Lat · R wrist plain film · male, 11.9 yo · follow-up study.

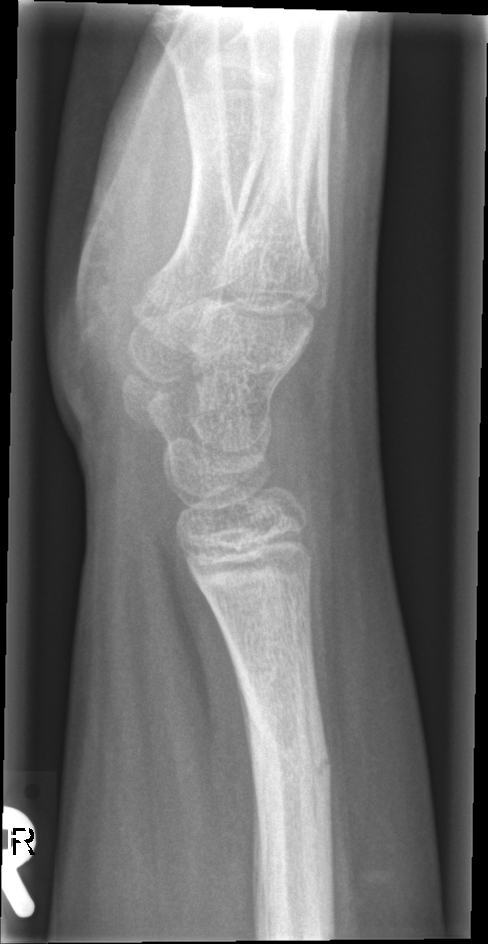

Findings: One Fx at (240, 690, 338, 828).